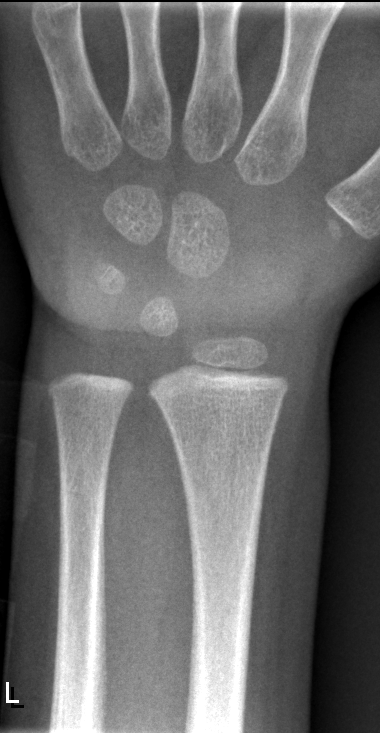
PA projection, left wrist radiograph —
Q: Fracture present?
A: No Fx annotated